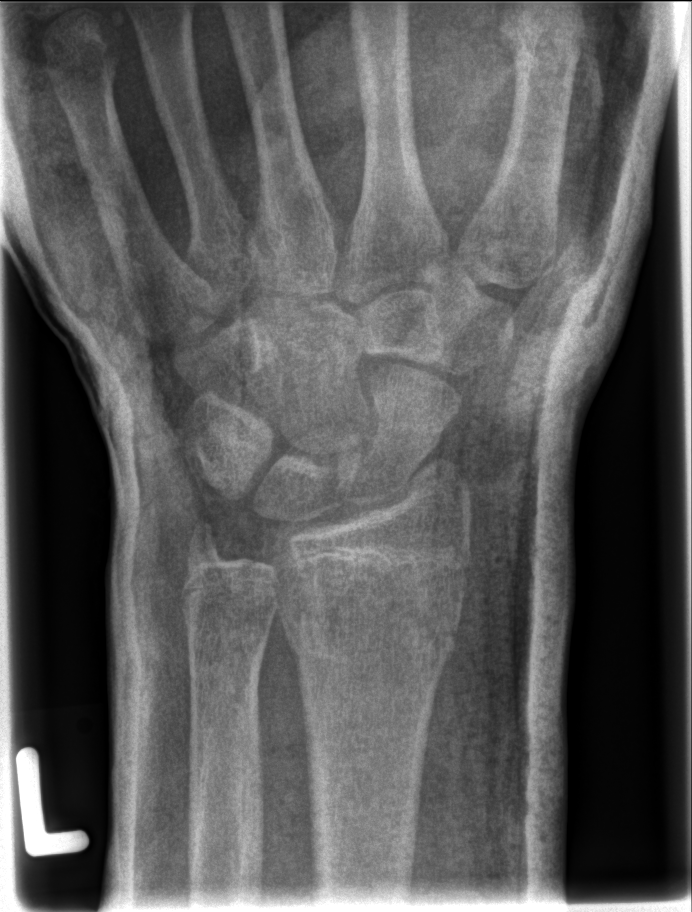 AP view | L plain radiograph of the wrist | 14.8y F | imaged through cast | detector: Siemens —
Q: Fracture present?
A: Fx — <269,572>-<464,669>
Q: What is the AO/OTA classification?
A: Fracture classified AO/OTA 23r-M/3.1